Lt wrist XR · PA/AP projection · 8.6-year-old girl · imaged through cast · 77.8 mm image width: 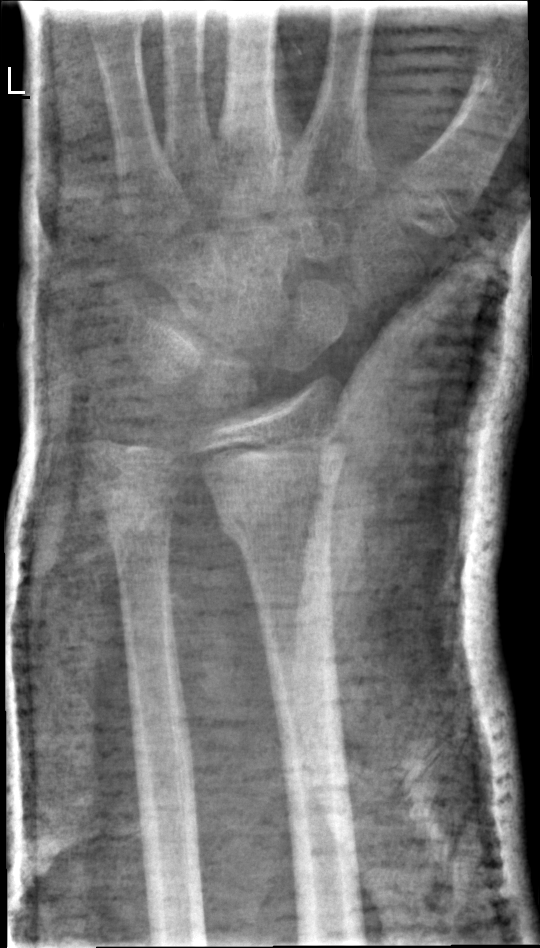
(pixel coordinates, top-left origin, xyxy)
fracture: 212,487,341,556